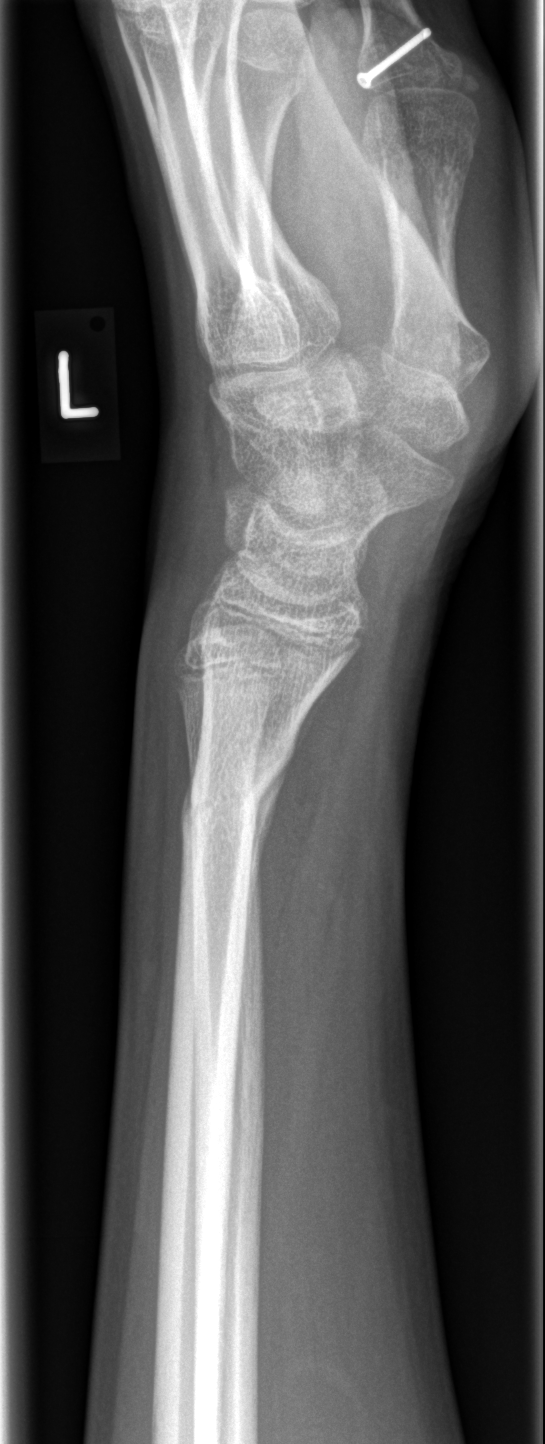

Lateral view; L wrist radiograph; age 15.6 y, male; subsequent exam.
Metallic hardware — 355 24 434 93. Decreased bone density (osteopenia). One bone fracture at 175 720 303 856.